L pediatric wrist radiograph, lat projection, age 18.4 y, boy, follow-up, image 83.1 mm wide:

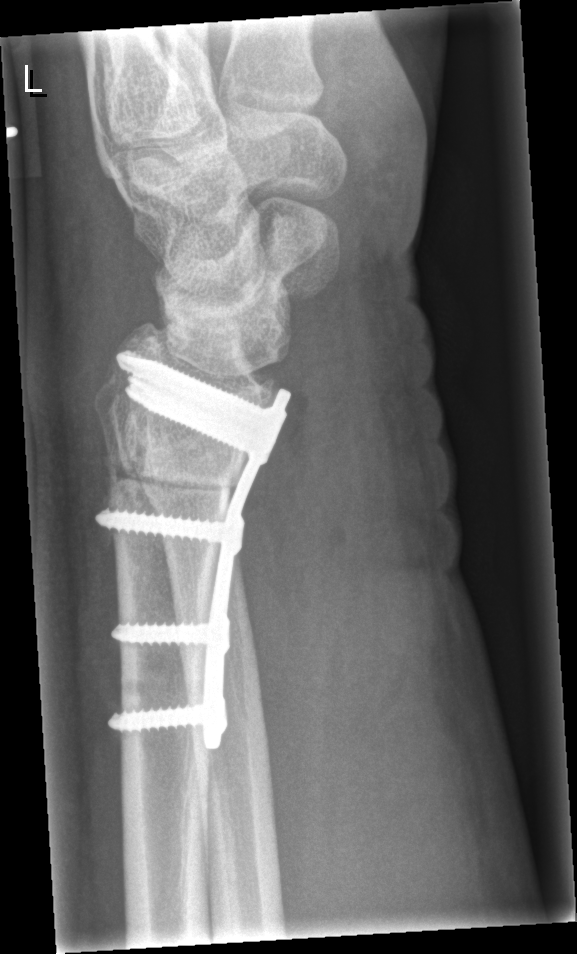 Fracture: none labeled. Soft tissue abnormality: (left=228, top=287, right=483, bottom=874). Metallic implant — (left=94, top=351, right=289, bottom=750).